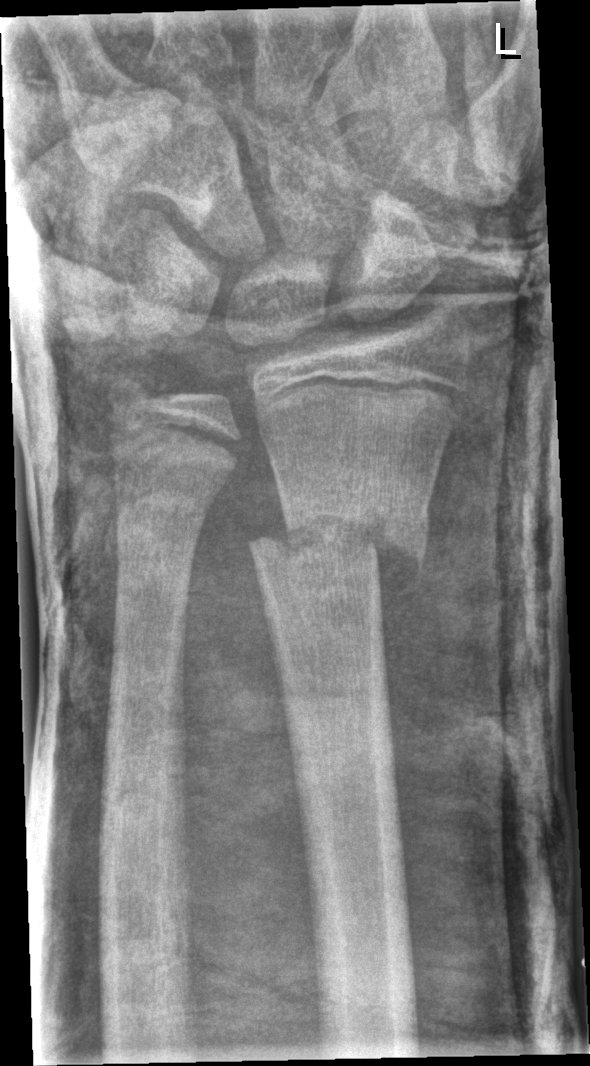
Lt wrist radiograph | frontal projection | age 12.9 y, male.
Pixel coordinates, top-left origin, xyxy.
Fracture: <244,483>-<434,583>.